AP · left wrist plain film · girl, 14 yo · cast present · 93.2 mm image width:
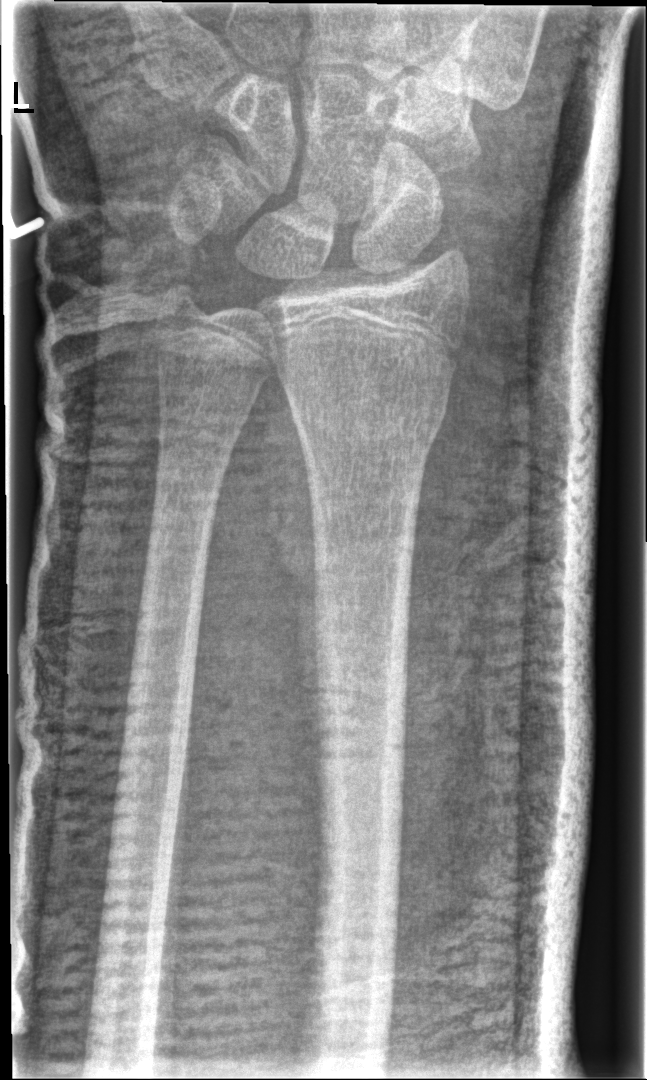 Q: What is the AO/OTA classification?
A: Fracture classified AO/OTA 23r-M/2.1
Q: Locate any fractures.
A: Bone fracture — [x1=289, y1=384, x2=447, y2=455]